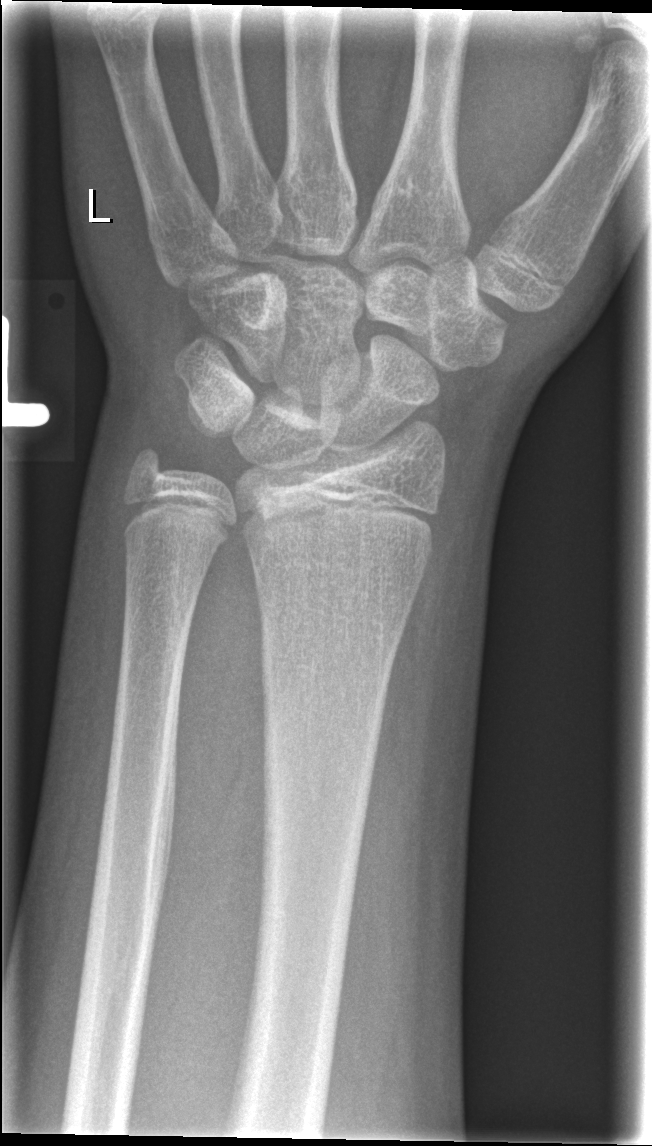

Frontal projection | L wrist radiograph | index exam | Siemens | 652x1146 —
- AO code 23r-M/2.1.
- Fx: present but not clearly seen in this view.